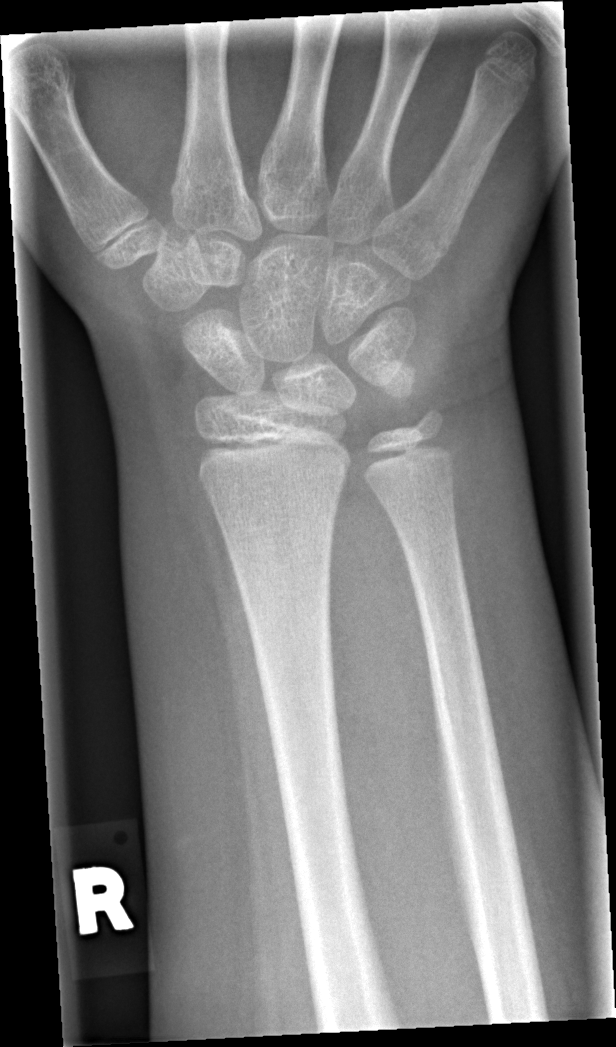 PA/AP · R wrist X-ray · pediatric patient (girl, age 8.9) · presentation radiograph · image 88.7 mm wide
Q: Any fracture seen?
A: No fracture annotation